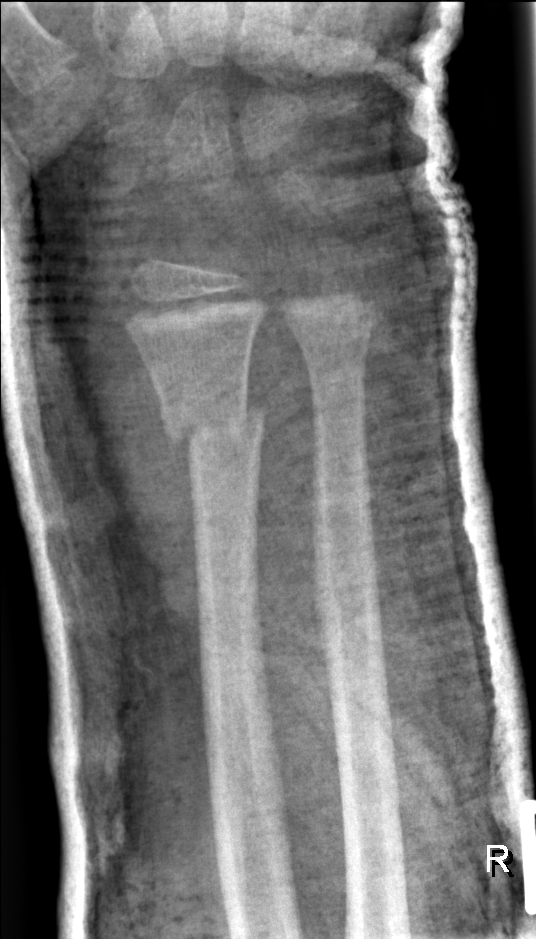 PA projection; R wrist X-ray; 77.2 mm image width; 536 x 939 px:
AO code 23r-M/3.1; 23u-M/2.1. Two Fx at (154, 389, 269, 450) (287, 304, 387, 350).